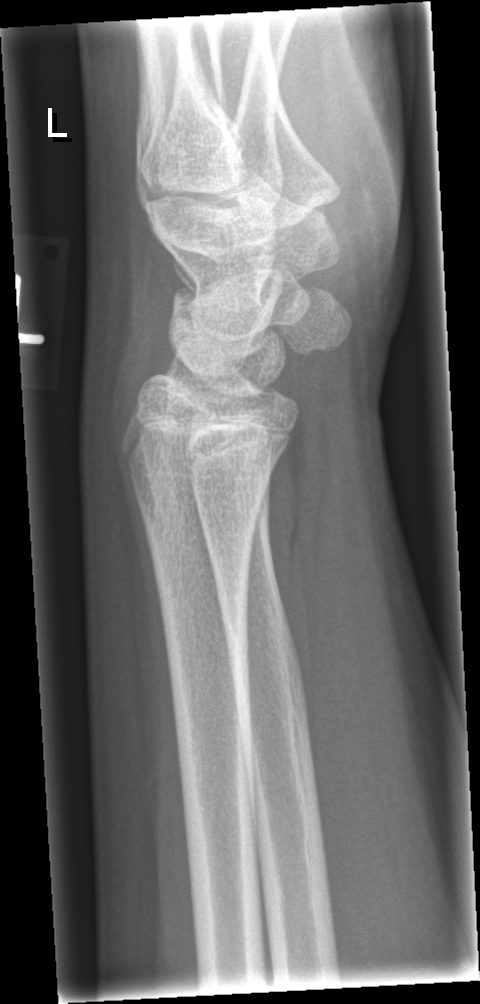
Lateral projection · left wrist X-ray:
- Fx: none.